Left wrist pediatric wrist radiograph | PA projection | 6.8-year-old boy | follow-up | in cast | 574x990 —
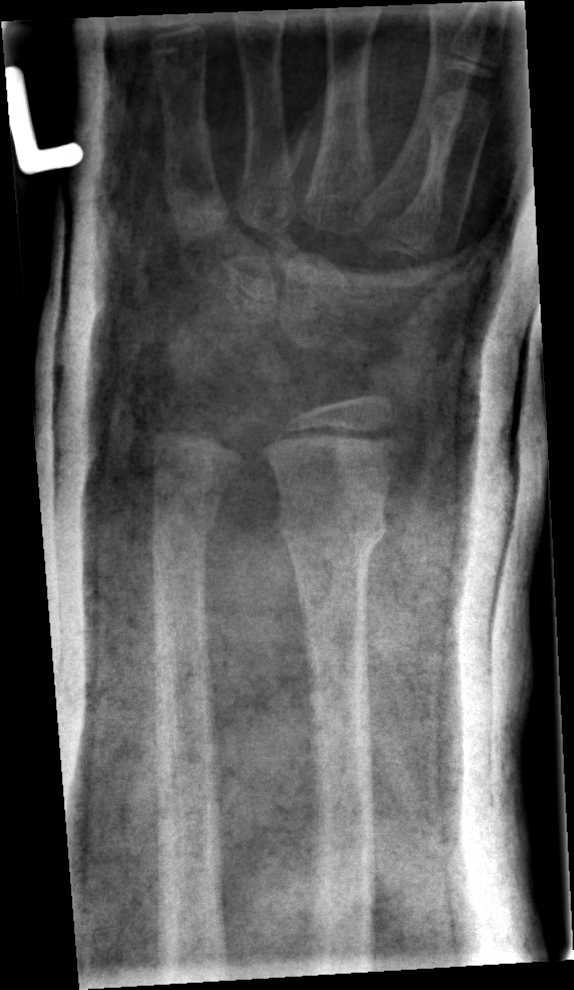
Q: AO code?
A: AO/OTA classification: 23-M/3.1
Q: Locate any fractures.
A: Fractures — 277,501,389,553; 145,512,226,552